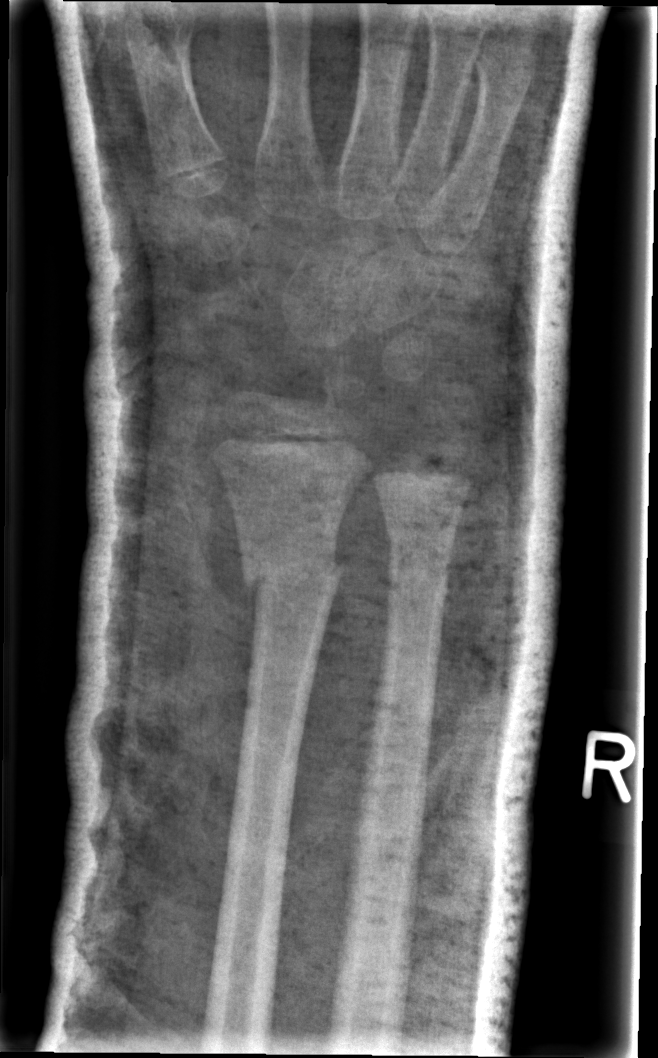

Frontal view | right wrist plain radiograph of the wrist | 6.2y M | imaged through cast | 94.8 mm image width.
FINDINGS — Fx: 240,556,348,598
  382,526,457,576. AO/OTA classification: 23r-M/3.1; 23u-M/2.1.